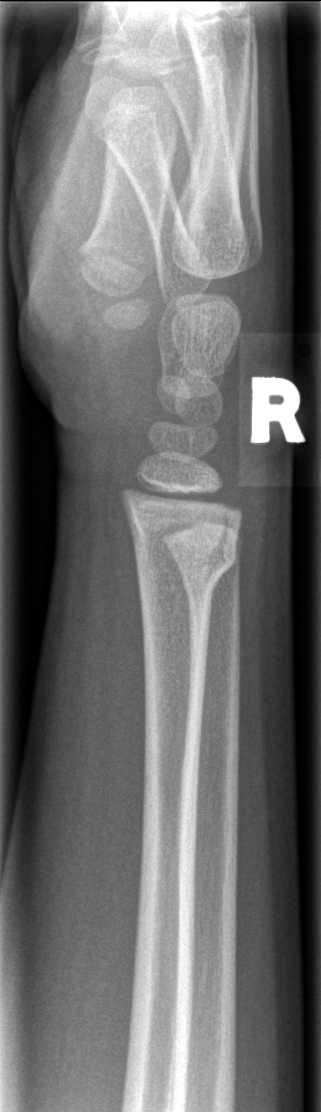 R plain radiograph of the wrist, lat view, age 7.1 y, male, image 46.2 mm wide:
FINDINGS — (pixel coordinates, top-left origin, xyxy) Fx — 129 518 240 601. AO/OTA classification: 23r-M/2.1.